Left wrist radiograph; lateral; 493x850 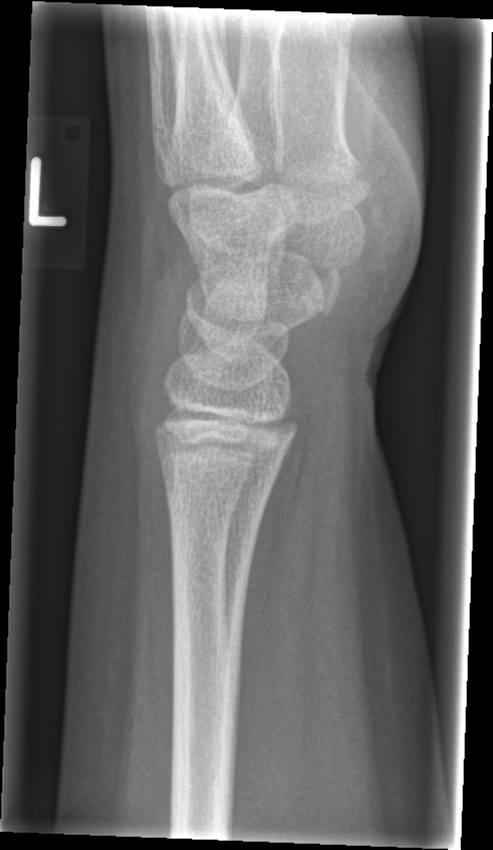 No fracture bounding box.